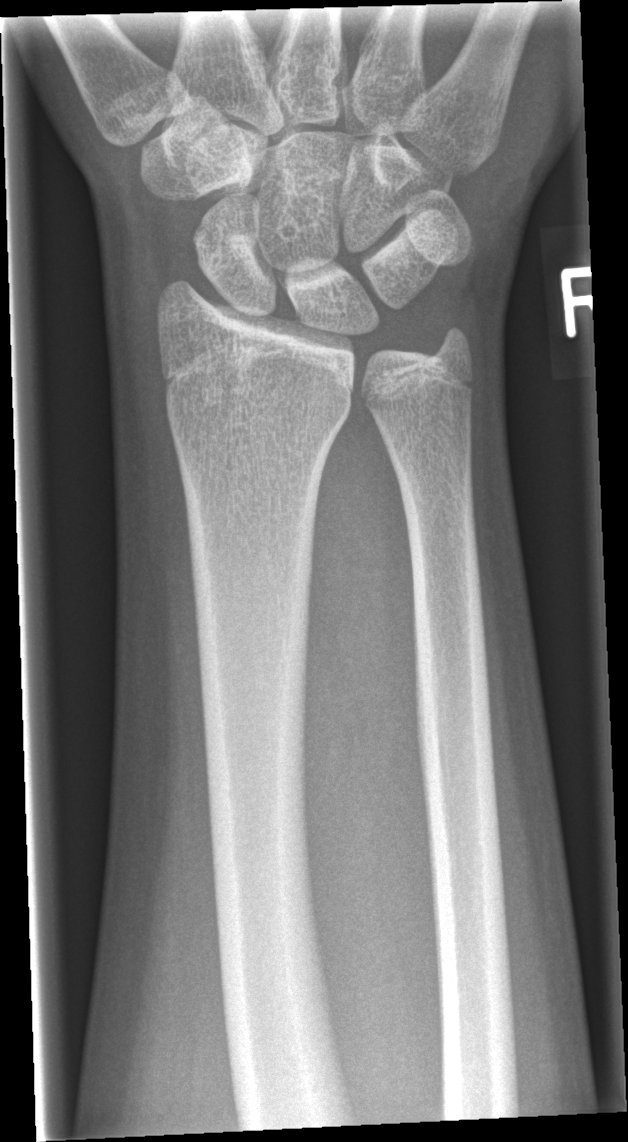

Frontal view | right pediatric wrist radiograph | pediatric patient (girl, age 13.9) | 628 x 1142 px
AO/OTA classification: 23r-M/2.1.
Fx: present but not clearly seen in this view.